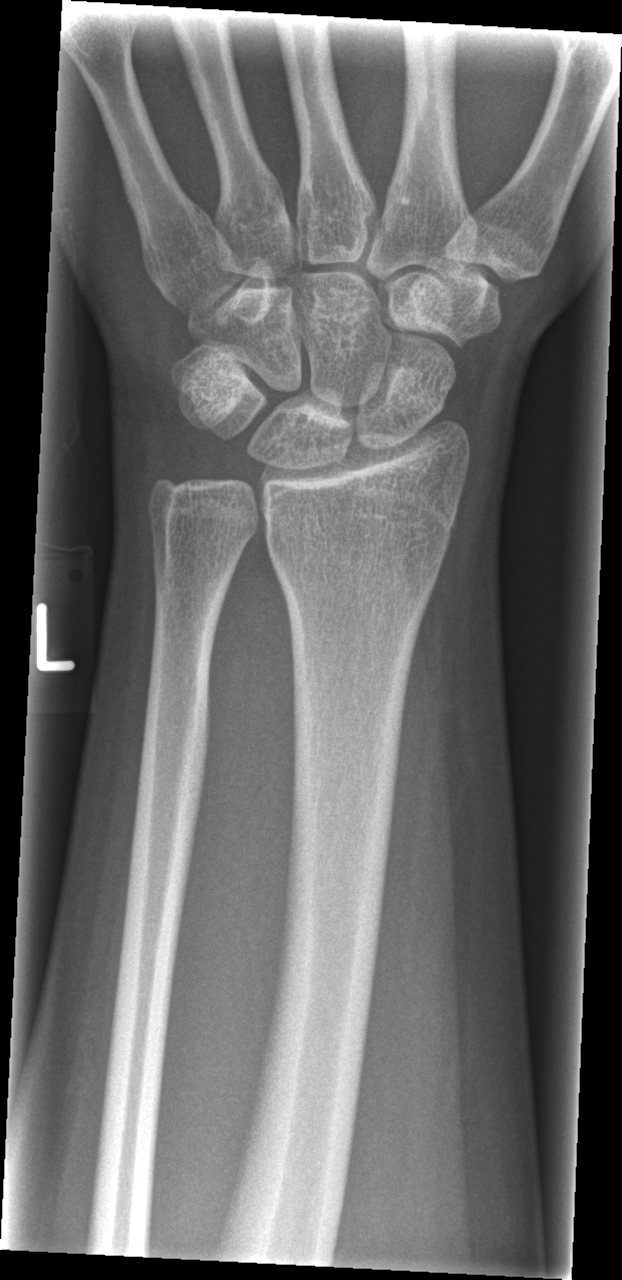 L wrist XR, PA, girl, 17.9 yo, detector: Siemens, 622x1280
Fx: none.